Left wrist plain film | lat | 14.2y M 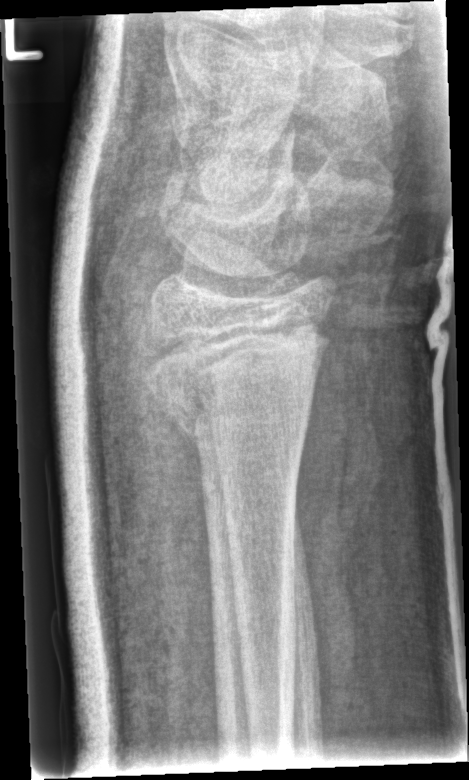 (bounding boxes in image-pixel xyxy)
Q: Is there periosteal reaction?
A: Periosteal thickening — (178, 425, 200, 479)
Q: AO code?
A: AO code 23r-E/2.1; 23u-E/7
Q: Is there a fracture?
A: Fx identified at (131, 315, 338, 458)